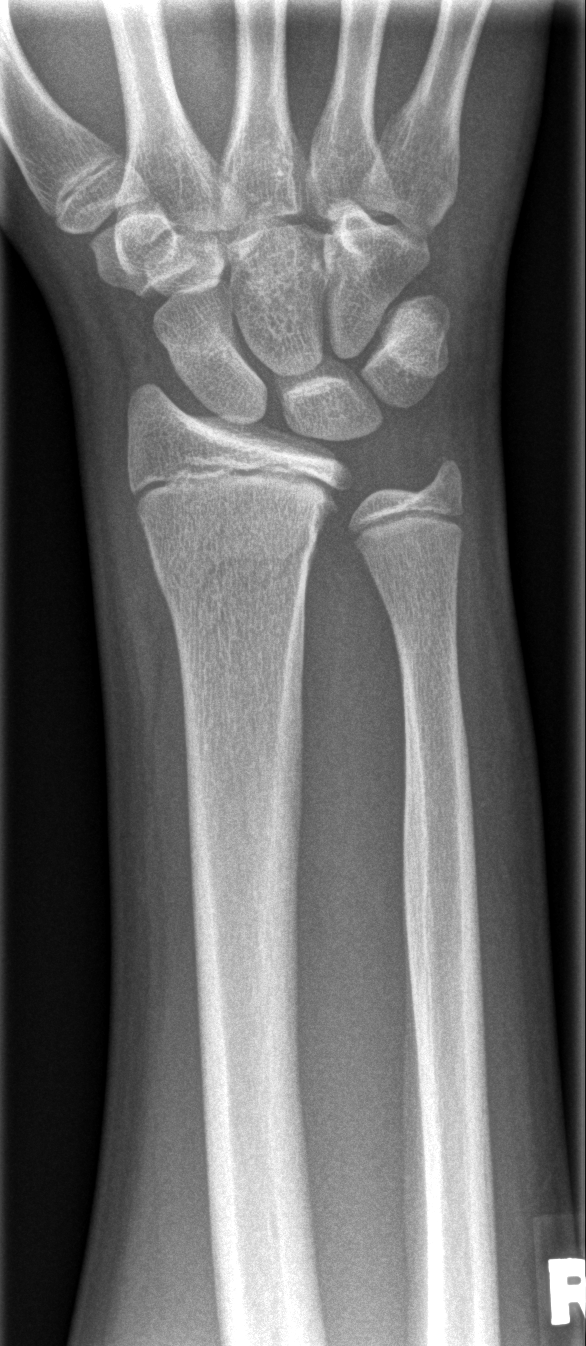

Right wrist XR; PA/AP:
Bone fracture: (left=147, top=514, right=328, bottom=625).
AO code 23r-M/2.1.